AP view | left wrist XR:
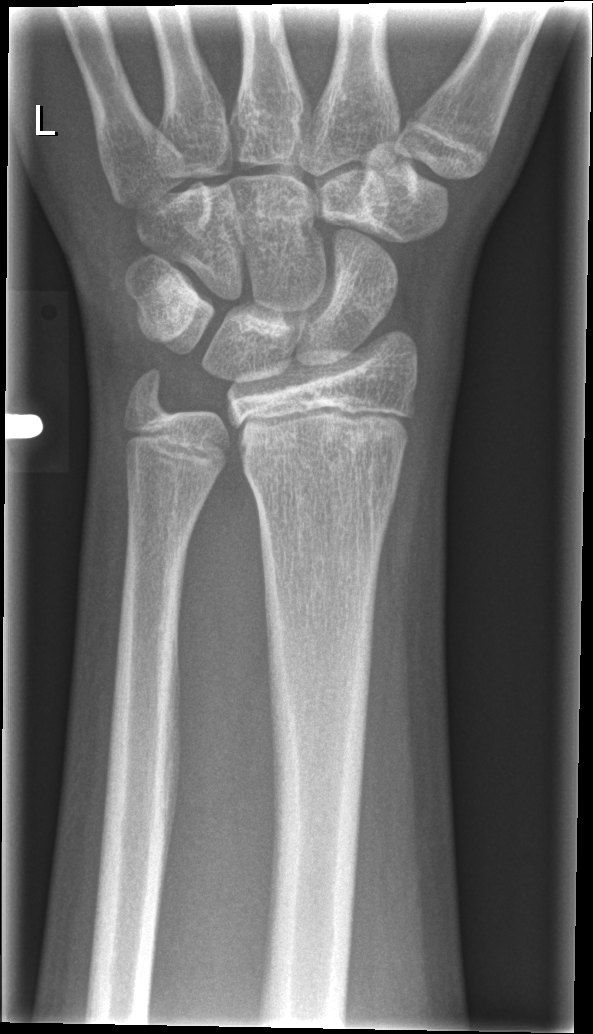
• Fracture classified AO/OTA 23r-M/2.1.
• Fracture: present but not clearly seen in this view.